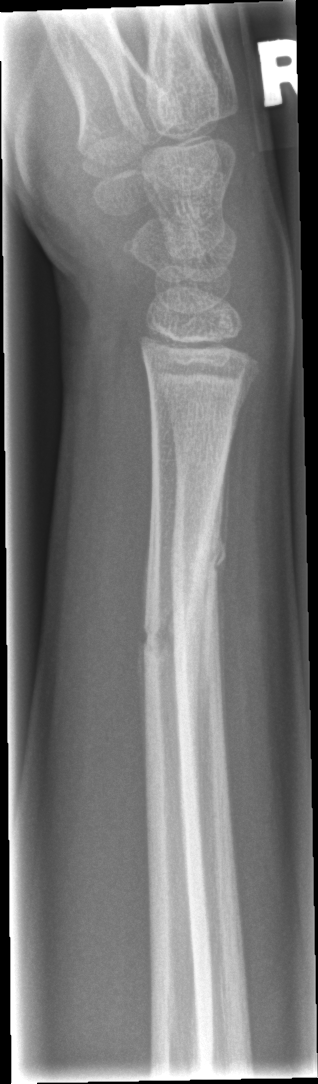
R wrist X-ray, lateral, subsequent exam.
AO code 22-D/2.1.
Periosteal reaction — [214, 454, 233, 797] [135, 532, 150, 812].
Fx: [140, 604, 202, 671] [169, 521, 230, 585].